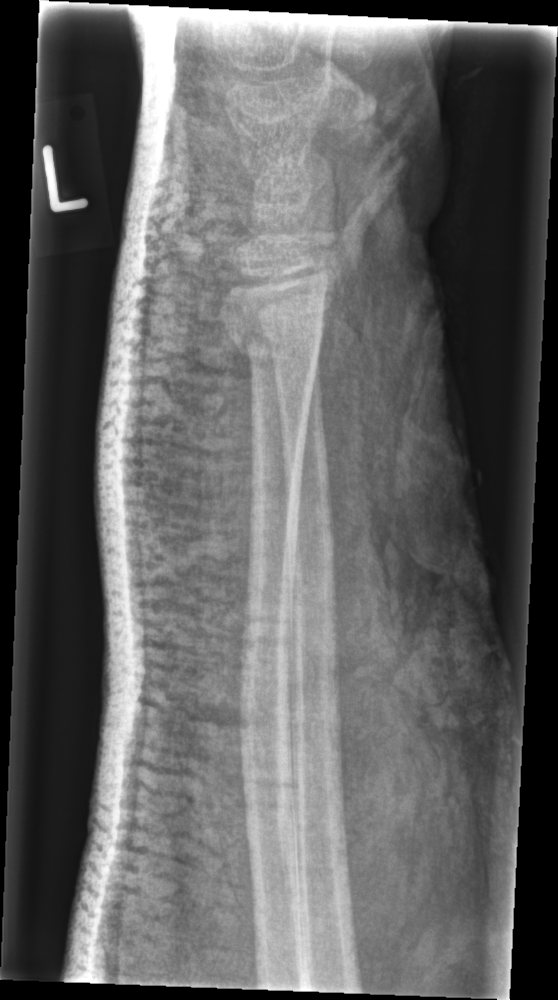 Left wrist plain film · lat · pediatric patient (female, age 6.4) · imaged through cast · Siemens:
Bounding boxes in image-pixel xyxy. One fracture at <230,314>-<328,372>.